Posteroanterior · left wrist pediatric wrist radiograph · subsequent exam

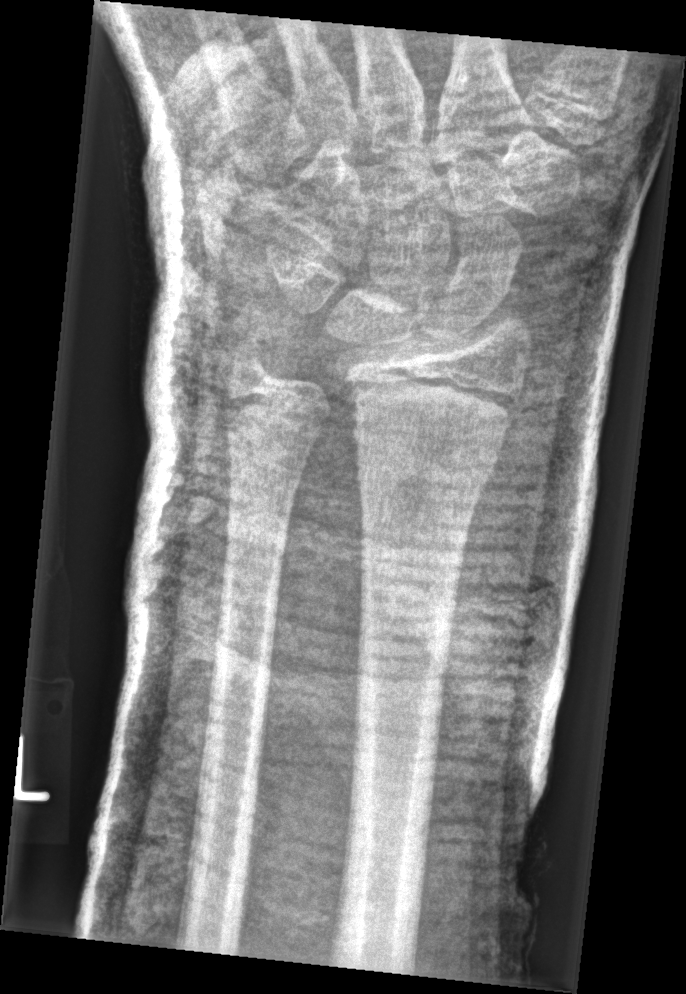
Findings: (bounding boxes in image-pixel xyxy) Fx: 350 432 503 491.